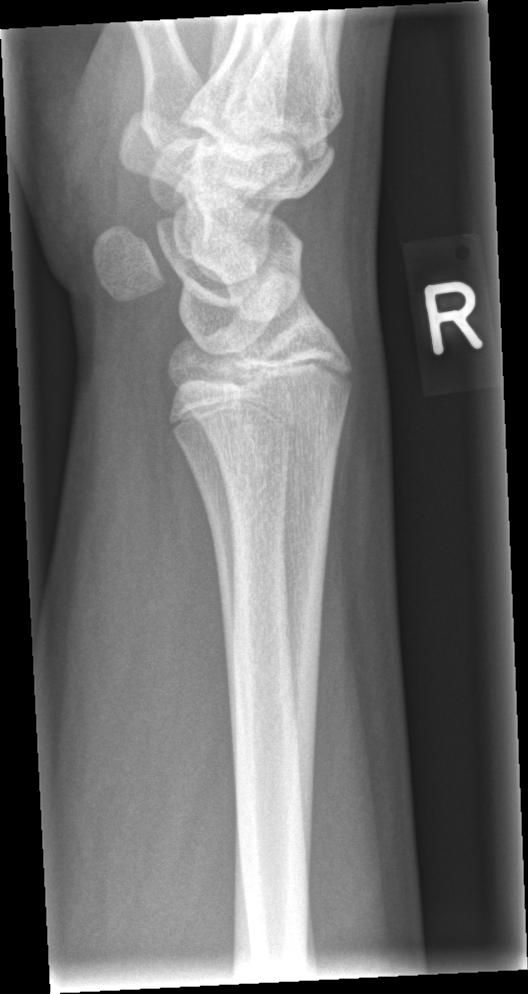
Lat projection, right wrist radiograph, detector: Siemens.
Q: Locate any fractures.
A: Fracture: none labeled